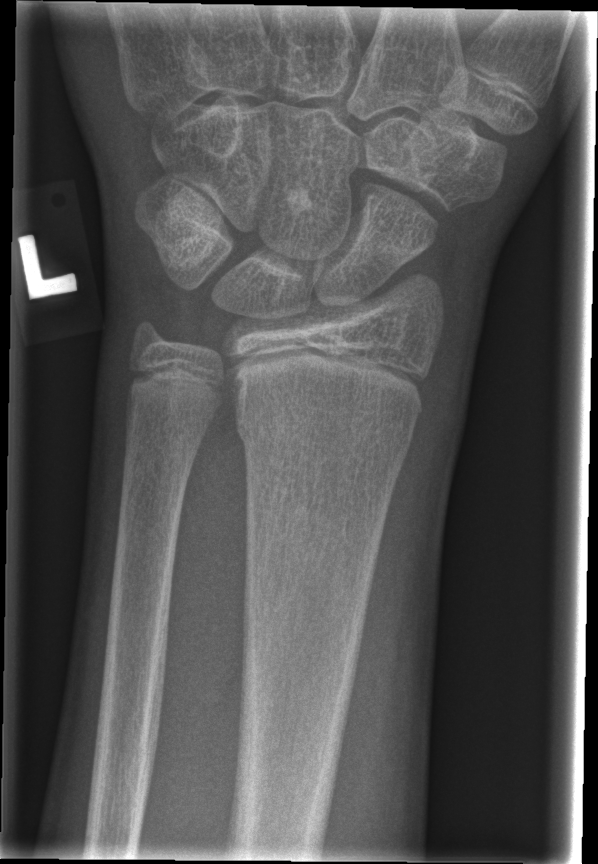 PA, left wrist X-ray, 11.8y F, presentation radiograph, 598x864.
Bounding boxes in image-pixel xyxy. Osseous lesion: (left=284, top=185, right=315, bottom=216). Fracture classified AO/OTA 23r-M/2.1. Fracture — (left=229, top=400, right=416, bottom=460).